Posteroanterior projection · right wrist plain radiograph of the wrist · index exam —
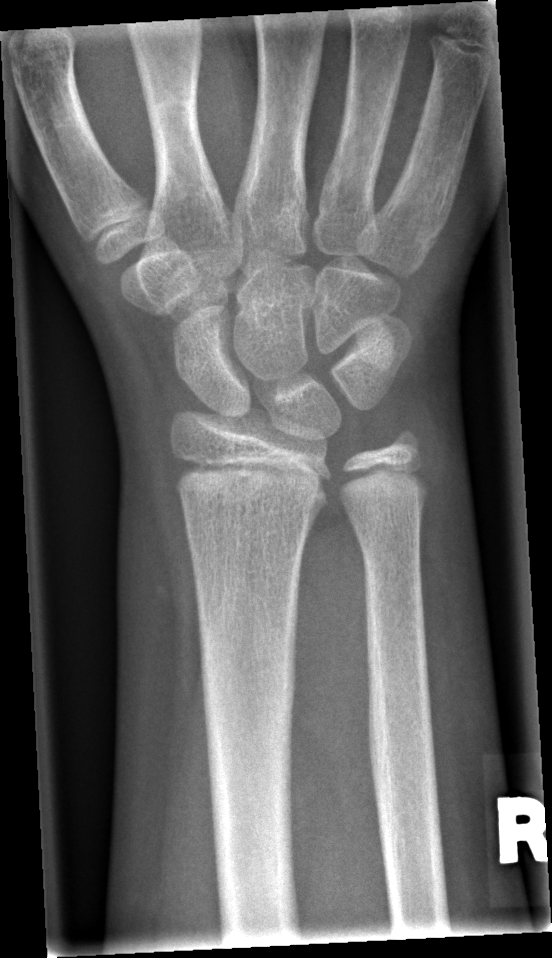

{
  "fracture": "none labeled"
}